Lateral view; right wrist pediatric wrist radiograph; boy, 9.9 yo; 492x1066: 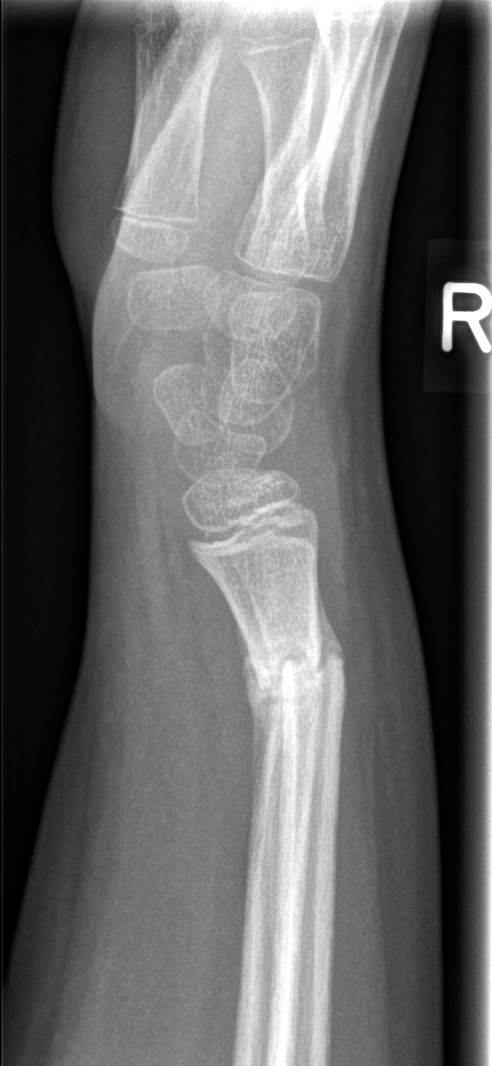
Findings: Fracture: (241, 632, 351, 714). Periosteal new bone identified at (231, 604, 279, 802); (315, 557, 347, 671).